PA/AP, left wrist plain film, 749 x 1054 px.

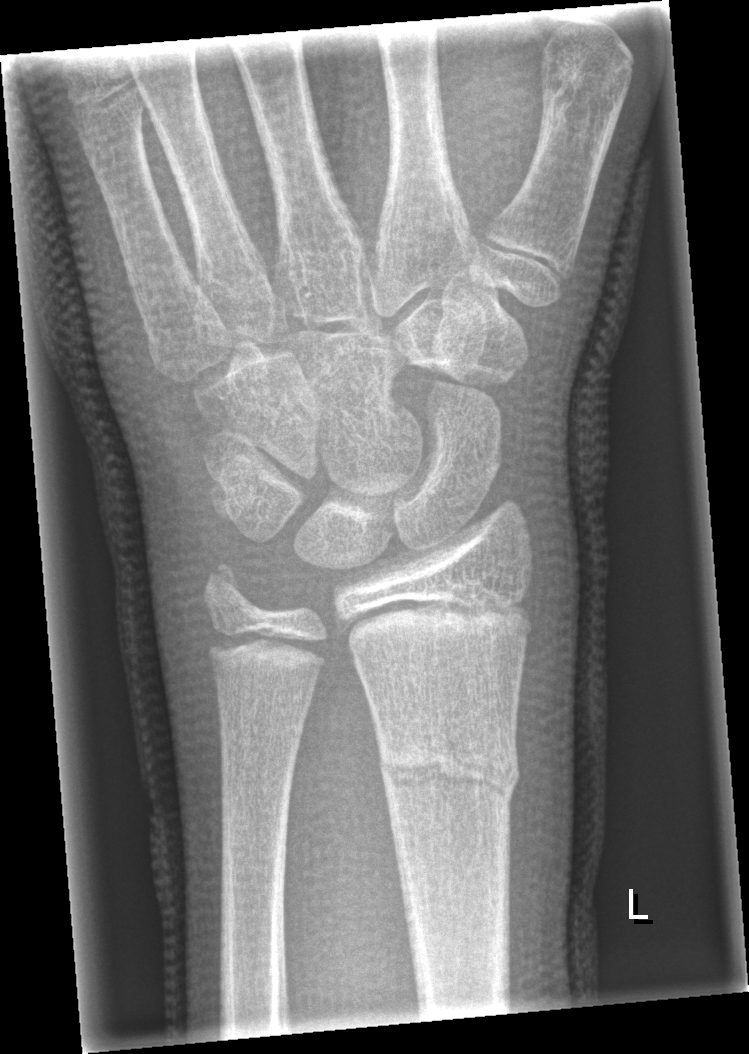 AO/OTA = 23r-M/3.1; 23u-E/7
fracture = 2 @ 373 716 522 819
  201 556 264 626